PA/AP projection | left wrist XR | age 15.3 y, boy | follow-up study —
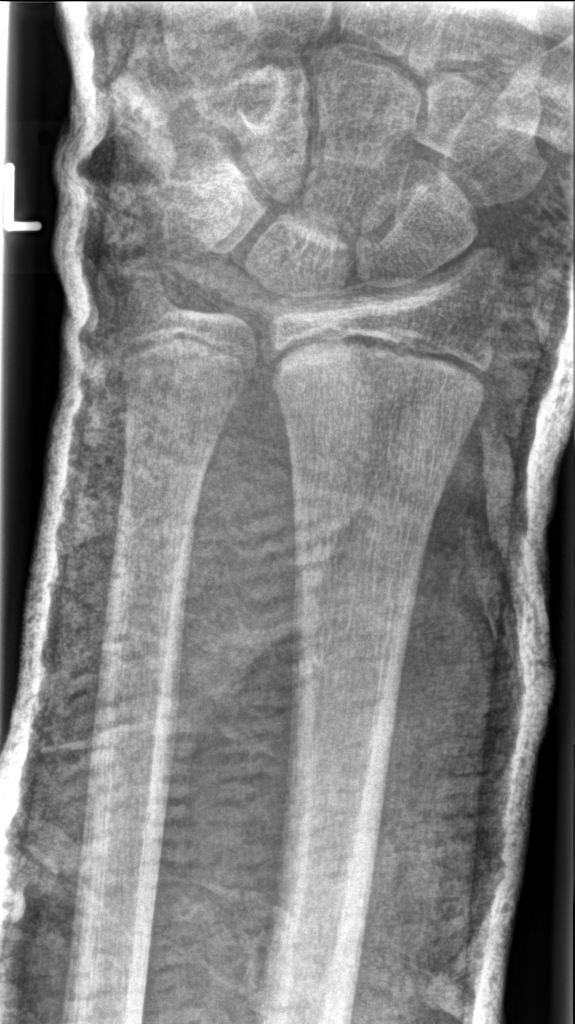

Findings: Fx present but not clearly seen in this view.